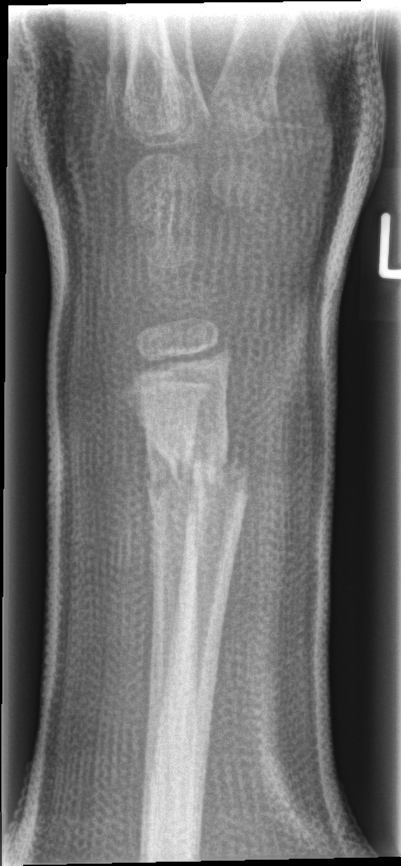 Lateral projection · L wrist XR · 6.5-year-old male
{"fracture": "1 @ [138, 427, 253, 515]", "ao": "23-M/3.1"}